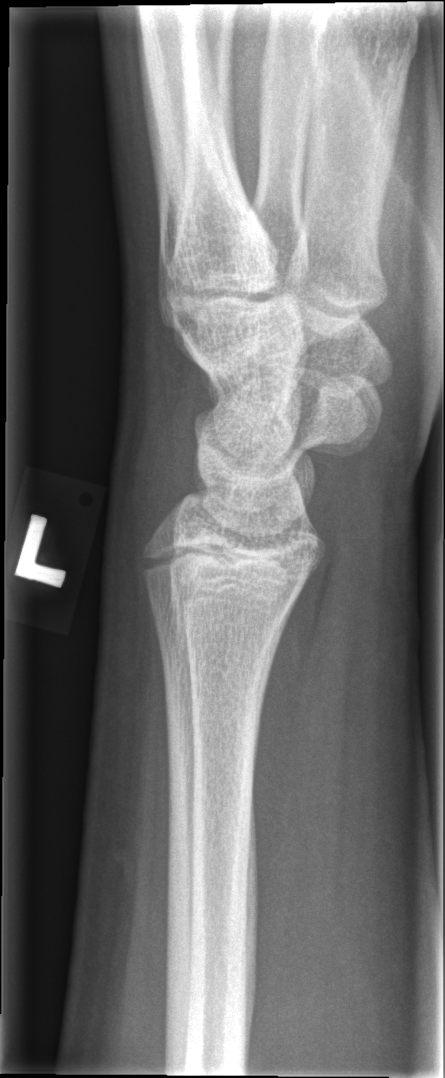
Lat view, left wrist radiograph, 13.4-year-old girl, image size 445x1078 —
Fx: none labeled